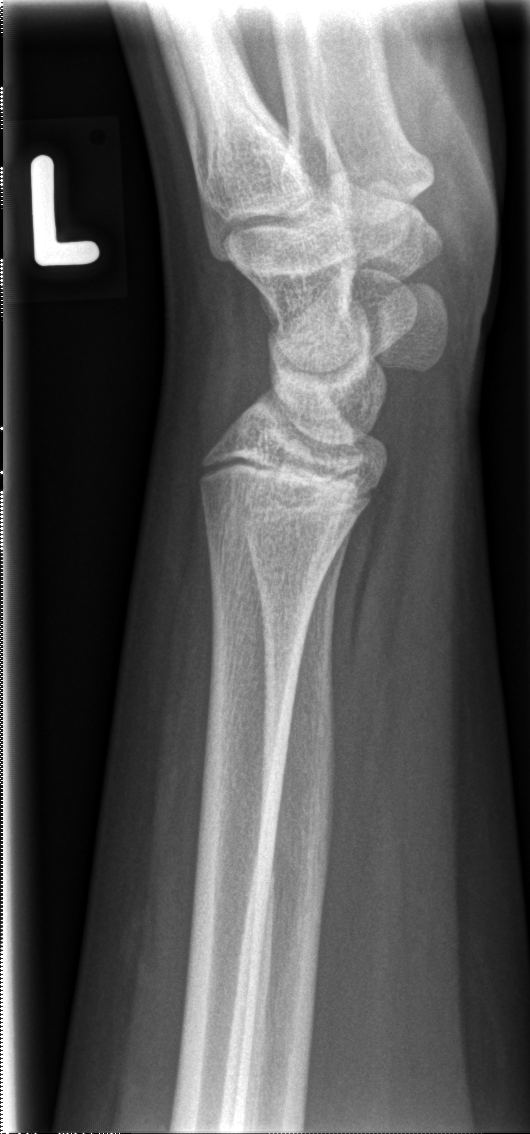

Left wrist XR, lateral, image 76.3 mm wide
{
  "fracture": "none labeled"
}